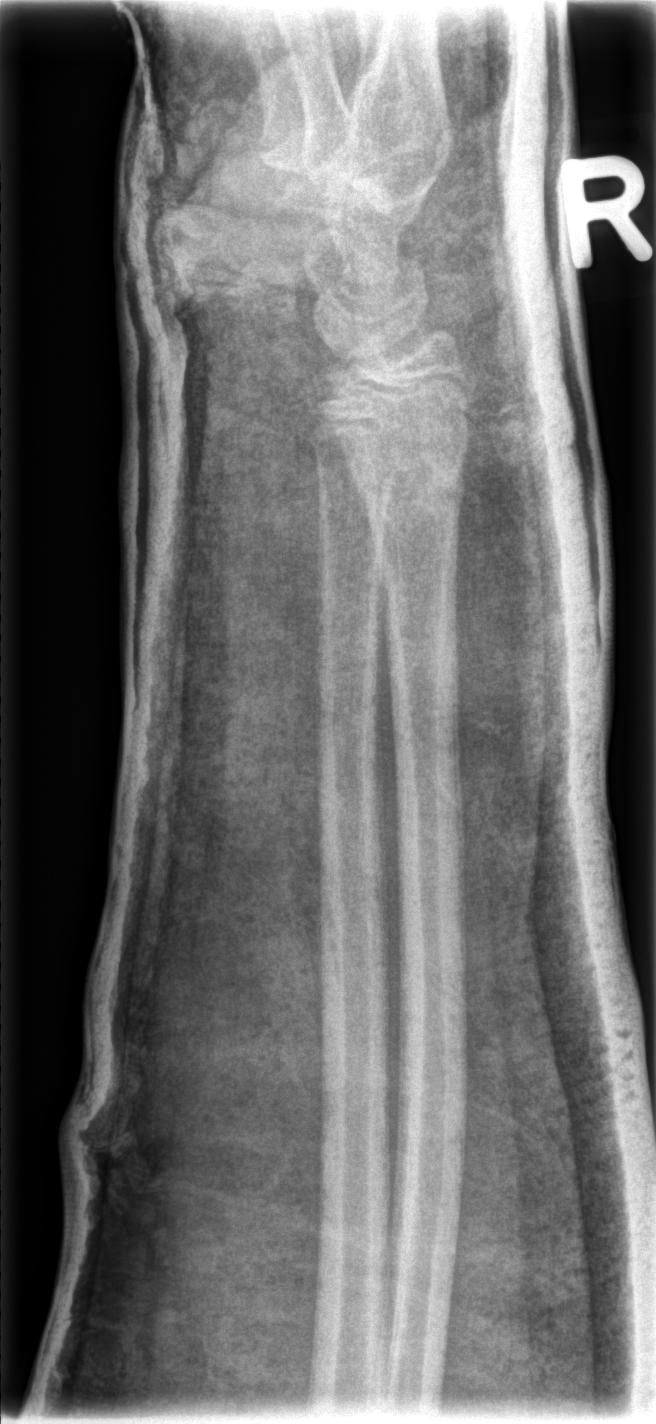

Right wrist plain radiograph of the wrist · lat view · follow-up · cast present · detector: Siemens · 656 by 1424 pixels —
Findings: (boxes as x1,y1,x2,y2 (top-left / bottom-right, pixel units)) One bone fracture at bbox(352, 443, 470, 540).